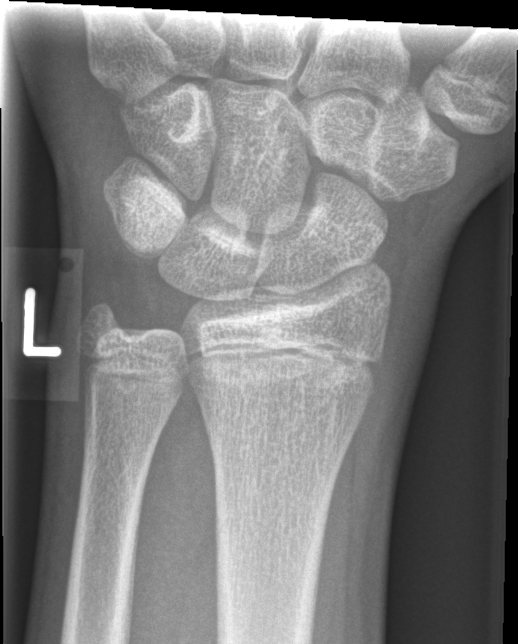
PA · left wrist radiograph · detector: Siemens · 518x644.
  fracture: none labeled